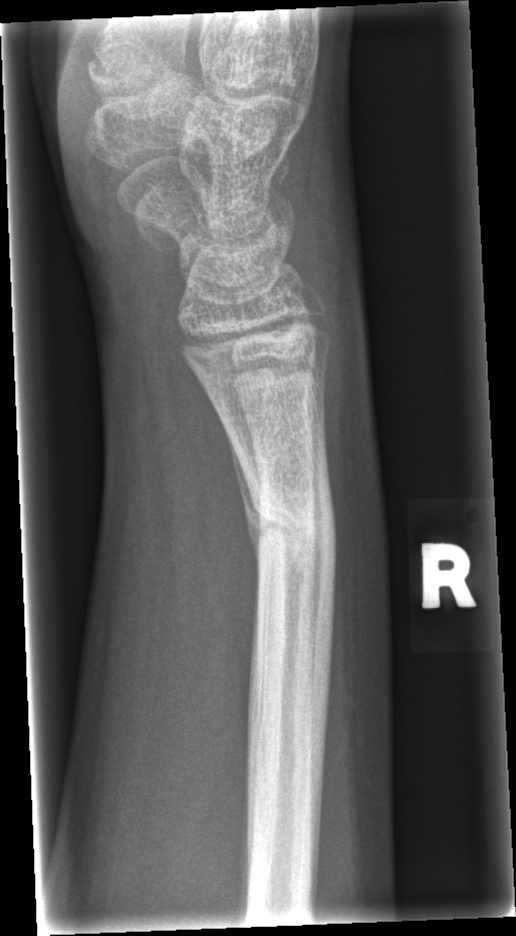 Lat, Rt plain radiograph of the wrist, 516x936:
AO classification: 23r-M/3.1; 23u-M/2.1
Bone fracture: 1 @ <245,479>-<339,573>
Periosteal new bone: <229,435>-<263,571>